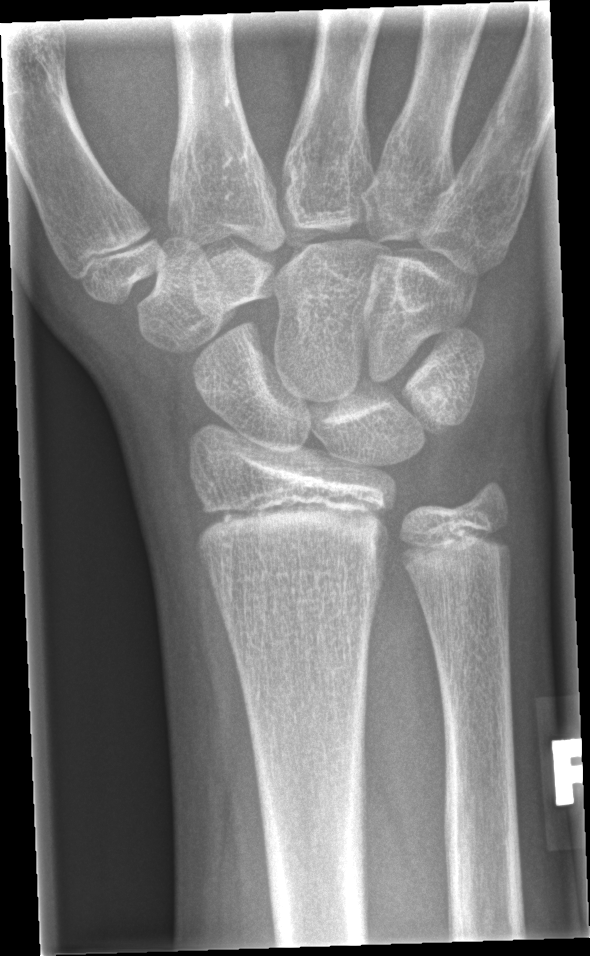 Right wrist pediatric wrist radiograph | PA/AP | pediatric patient (male, age 13.9) | Siemens | image size 590x956:
No Fx annotated.